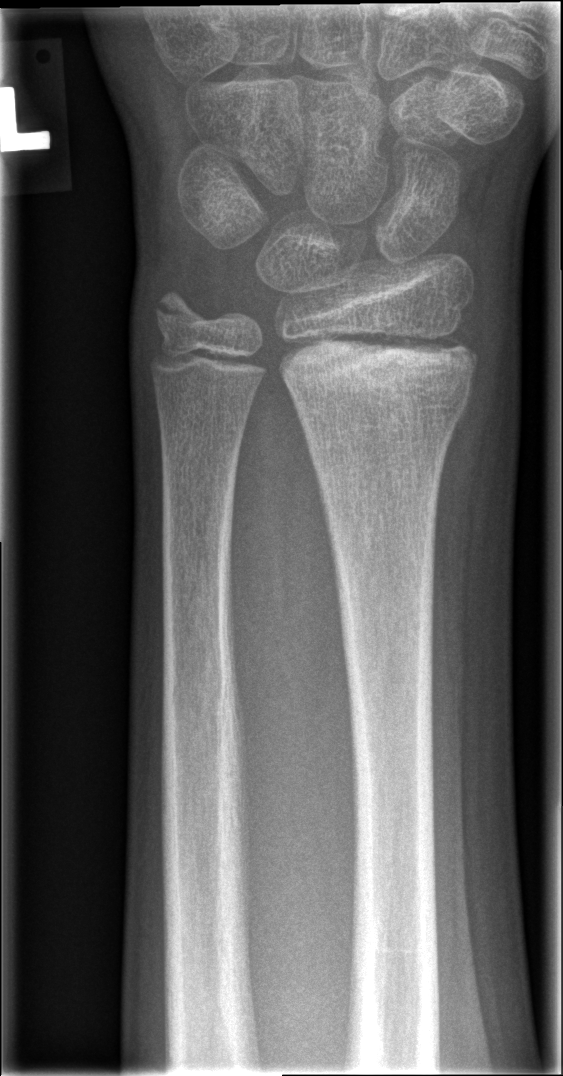 Lt wrist X-ray; PA view; age 12.9 y, boy; Siemens:
AO/OTA: 23r-E/2.1; 23u-E/7
Osteopenia: present
Fracture: bbox(272, 327, 479, 404); bbox(150, 286, 214, 339)